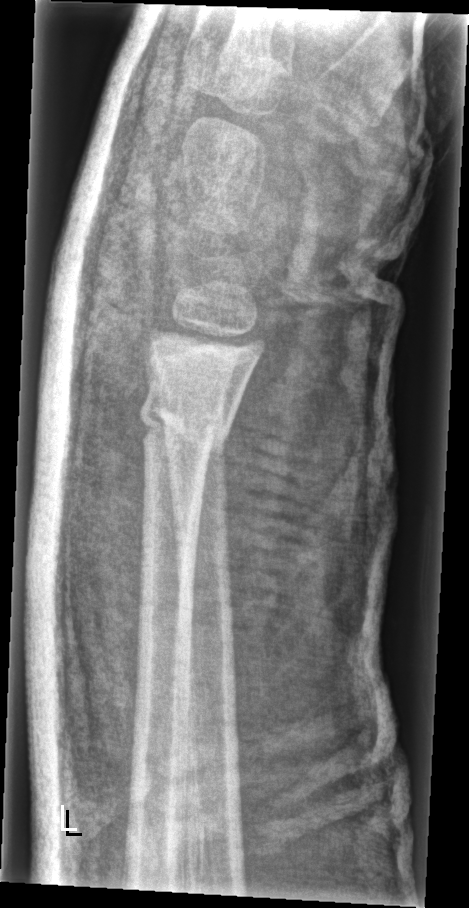
Lateral projection | left wrist plain film | boy, 7 yo | in cast | 469x908.
{"_coords": "coordinates are [x1, y1, x2, y2] in image pixels", "fracture": "1 @ <134,375>-<234,458>"}